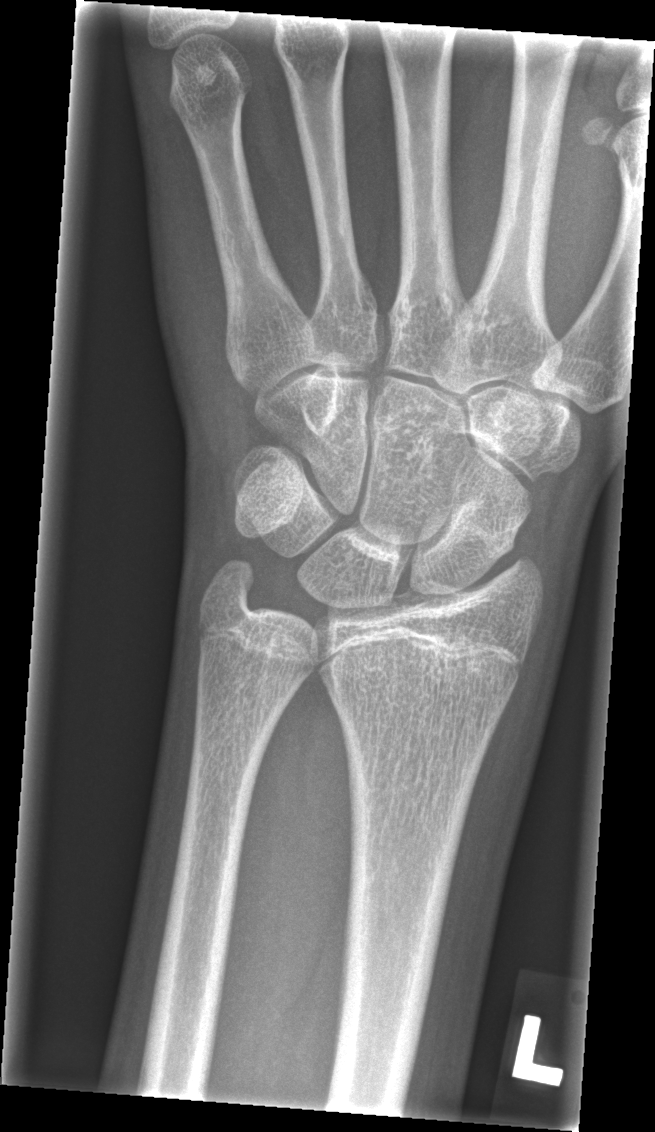

Left plain radiograph of the wrist; PA projection; initial study —
Q: AO code?
A: AO code 23r-M/2.1
Q: Is there a fracture?
A: Fracture: present but not clearly seen in this view